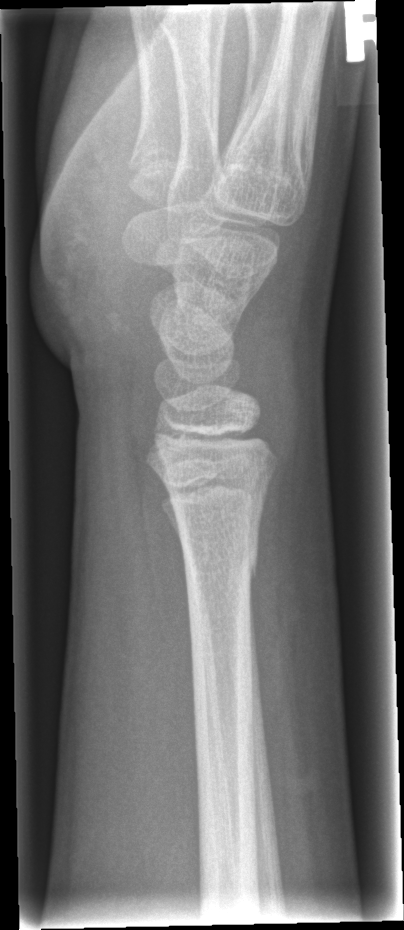
Lateral; Rt wrist radiograph; age 9.7 y, male.
Fx = 1 @ 179 530 263 597